Left wrist pediatric wrist radiograph · PA/AP · age 13.7 y, boy · 825 x 1086 px.

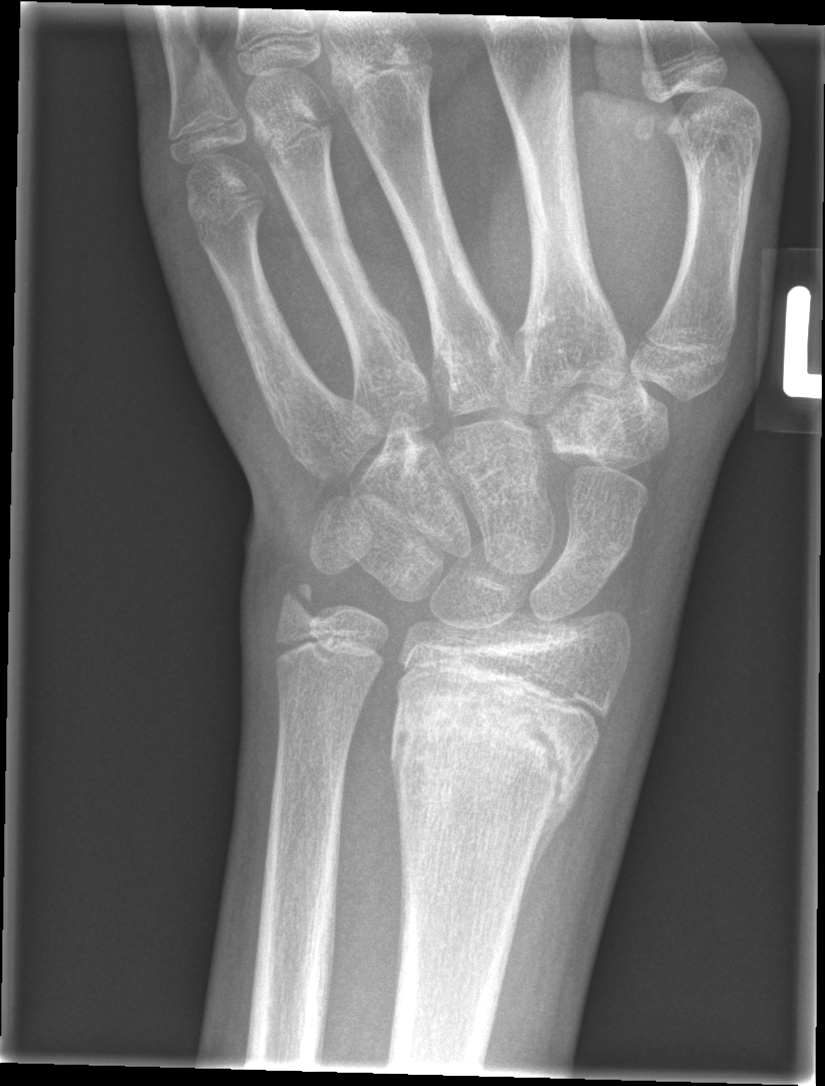 FINDINGS: AO/OTA classification: 23r-M/3.1; 23u-E/7. Two fractures at 386,674,589,833 | 270,578,333,635. Periosteal reaction: 514,750,595,941.